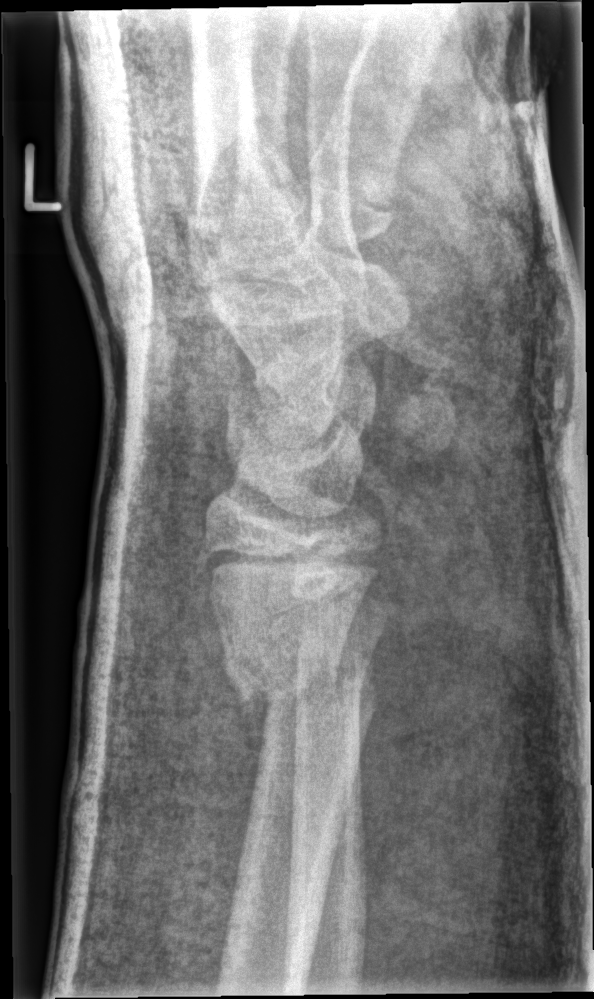
Lateral projection; L wrist radiograph; imaged through cast; 594 by 999 pixels:
AO code: 23r-M/3.1; 23u-E/1; 23u-E/7
Fx: [221, 640, 383, 719]; [290, 559, 401, 629]